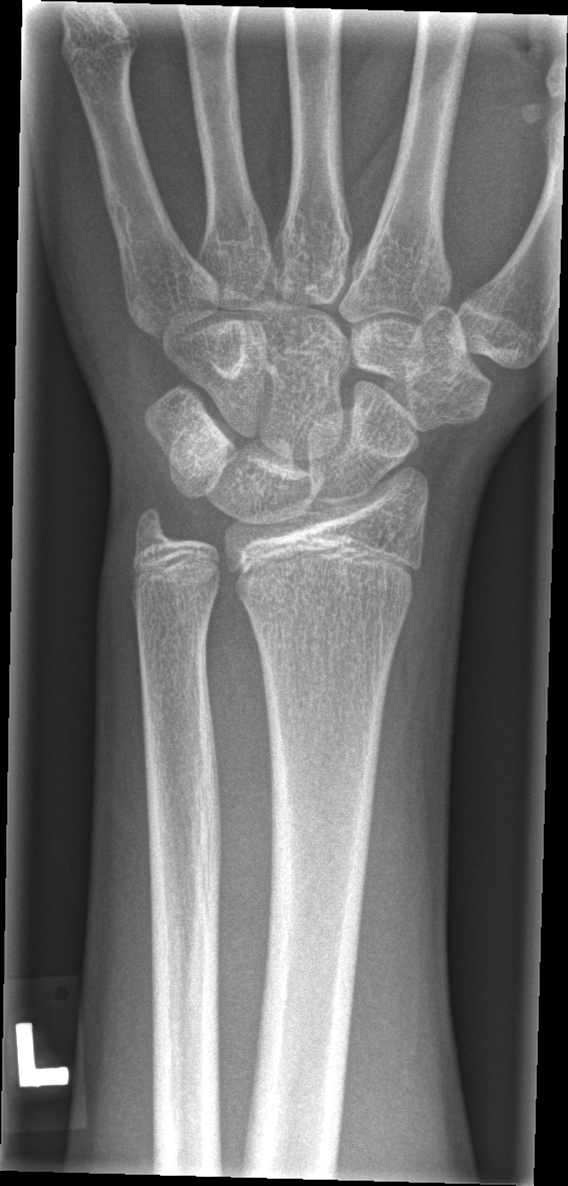 AP; left wrist plain radiograph of the wrist; 568 by 1186 pixels:
FINDINGS: Fx: none.